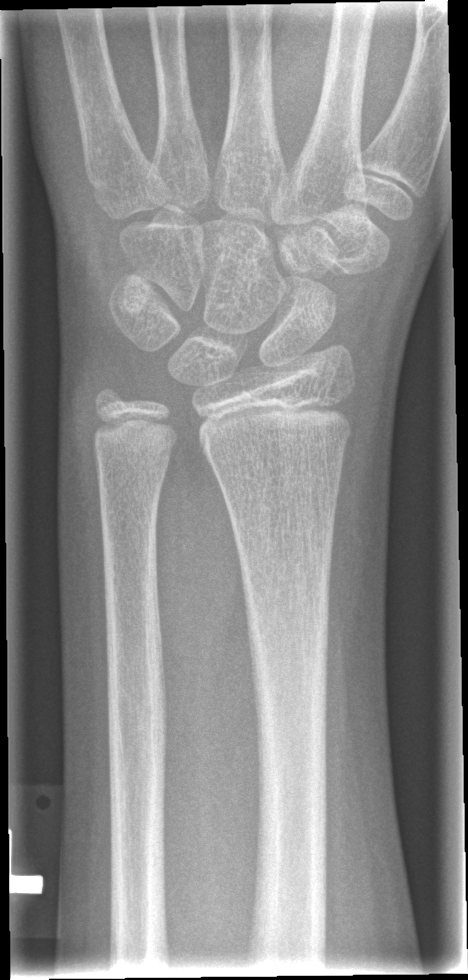
AP view · Lt plain radiograph of the wrist · 10.3y F · image width 67.4 mm —
{"fracture": "none labeled"}